PA, left wrist X-ray, pediatric patient (male, age 14.7), initial study, image size 607x1036.

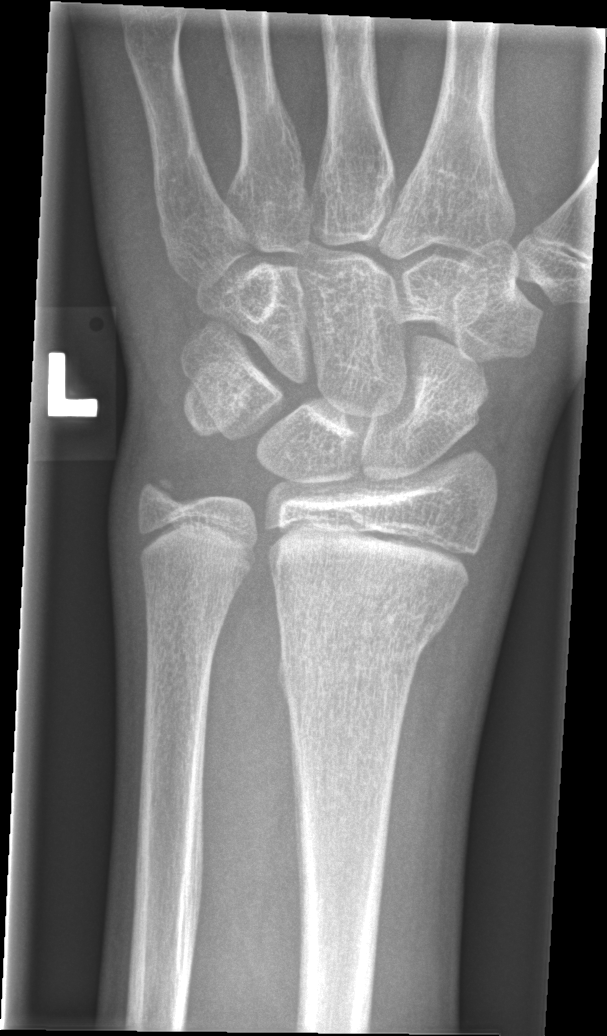
{"_coords": "bounding boxes in image-pixel xyxy", "fracture": "272 586 460 714\n  130 455 200 528", "ao": "23r-M/3.1; 23u-E/7"}